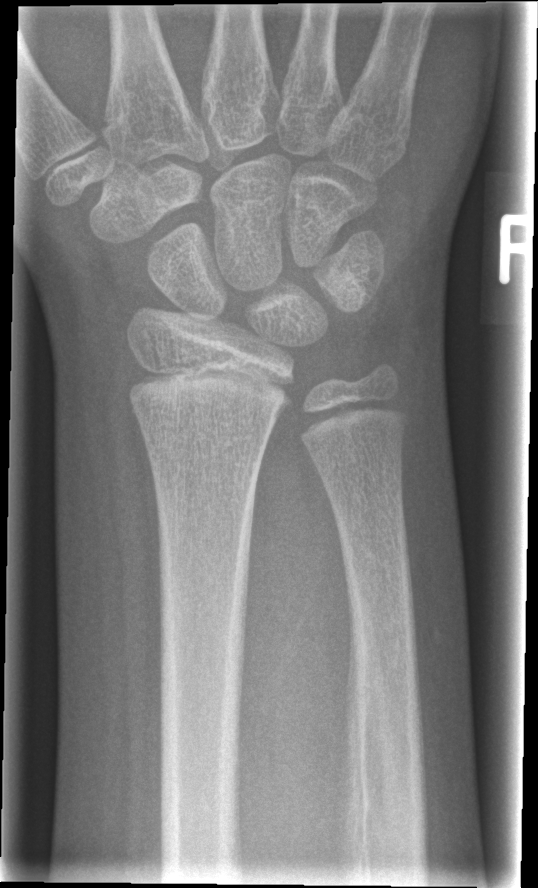
Frontal projection | right plain radiograph of the wrist | 9.8y F —
Fx: none labeled